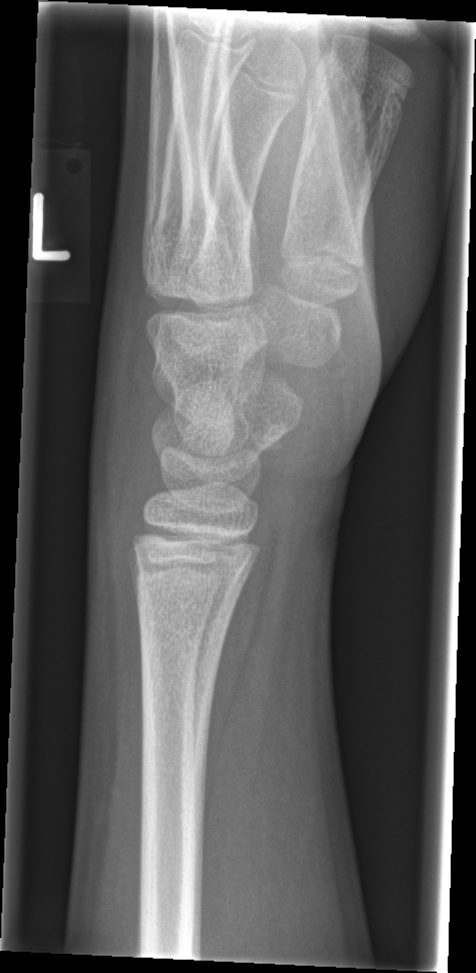 Lateral projection · left wrist plain radiograph of the wrist · 11-year-old male · 476 x 973 px
Fracture = none labeled